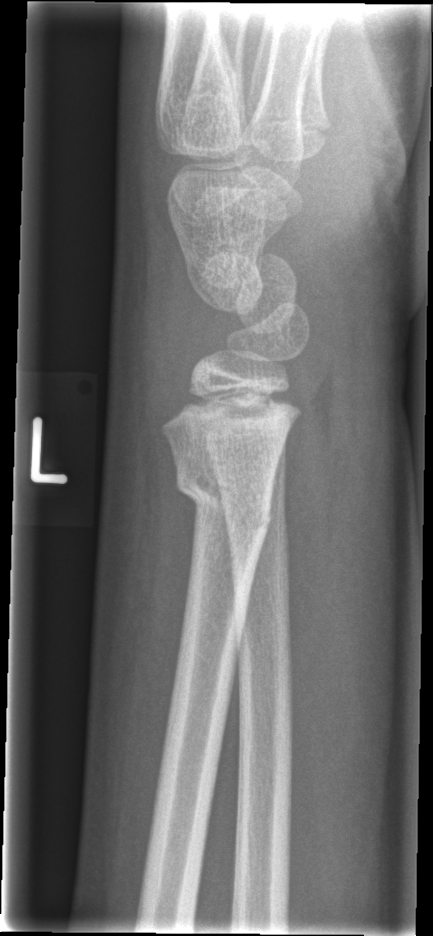
Lat | L pediatric wrist radiograph:
- Bone fracture: [172, 465, 274, 541].
- AO code 23r-M/2.1.